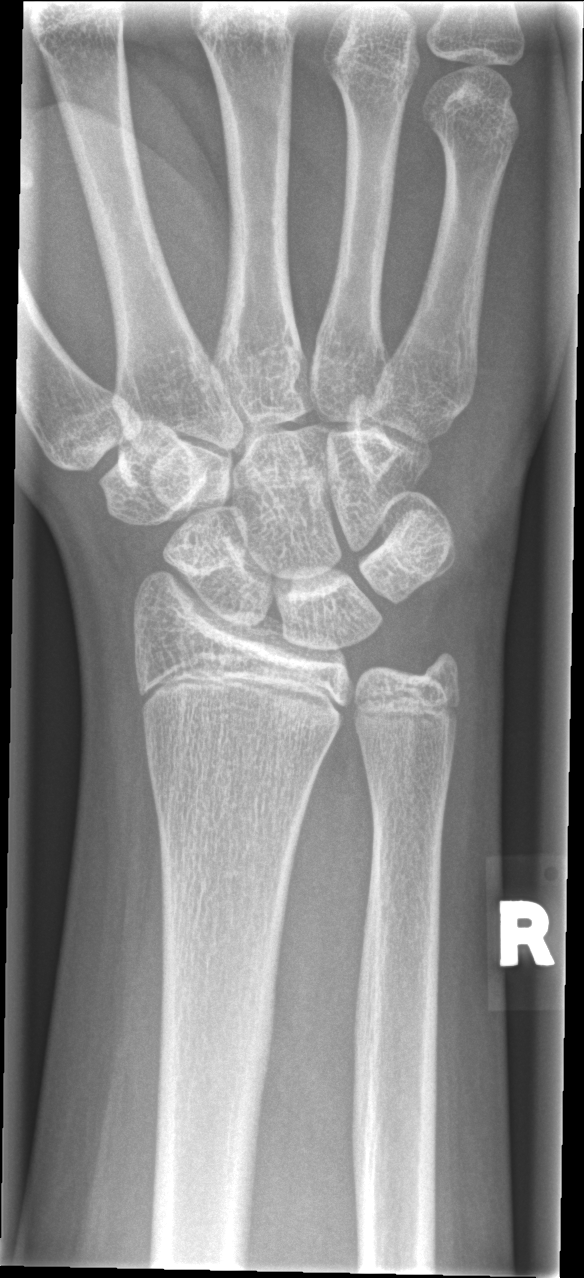 Posteroanterior view | R wrist plain film | girl, 14.5 yo.
Fx: none labeled